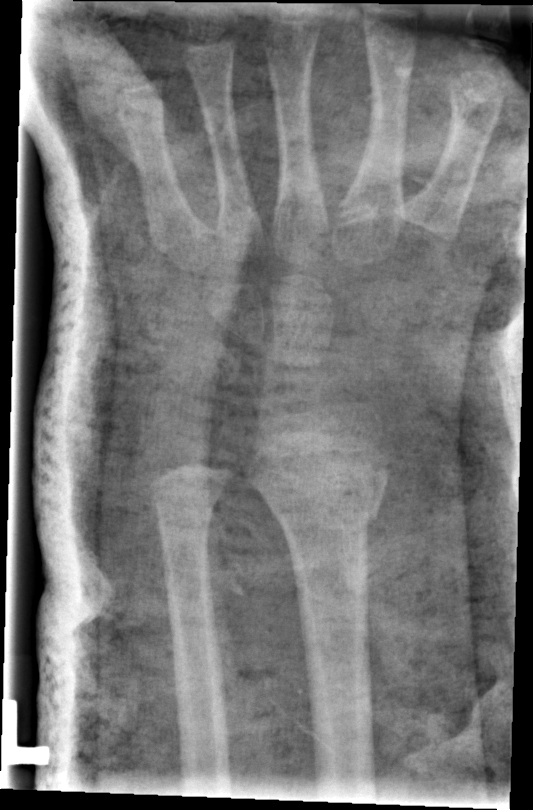

AP · L wrist X-ray · age 6.5 y, boy · follow-up.
* Fracture: [268, 487, 387, 539].